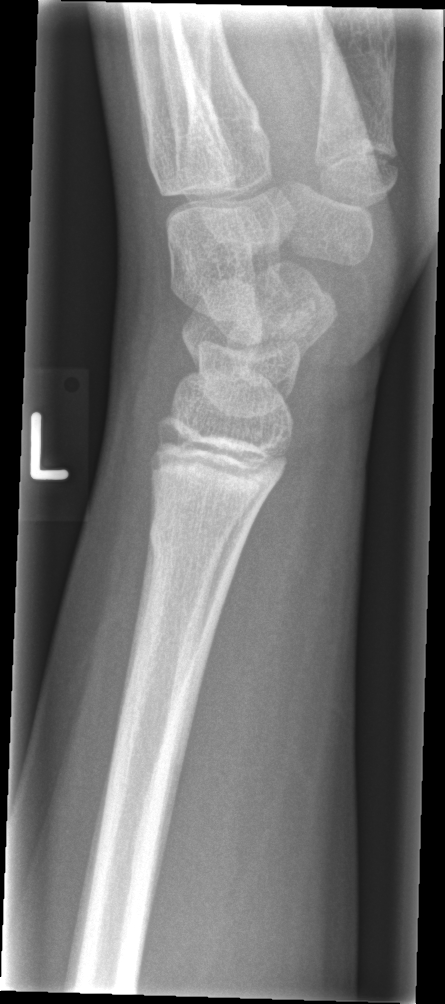

Lat; left wrist XR
• Fx — (left=143, top=504, right=248, bottom=585).
• AO/OTA classification: 23r-M/2.1.